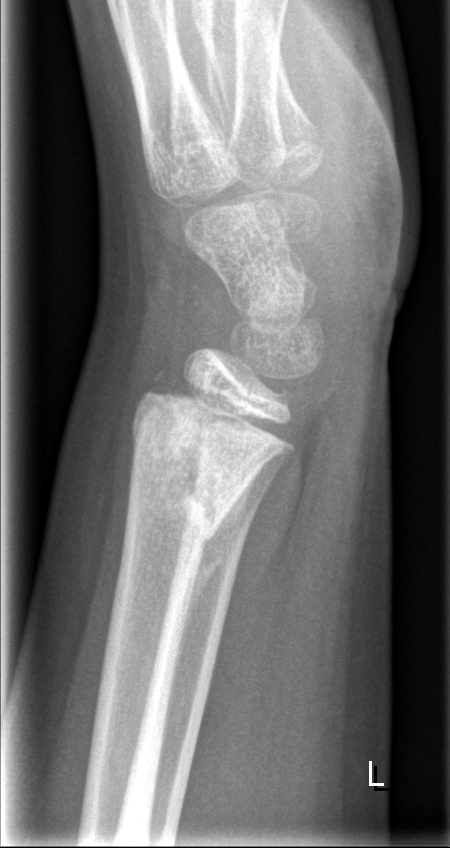

Left wrist radiograph; male, 10.6 yo; image size 450x848
Periosteal reaction = 1 @ 172 459 264 681
Osteopenia = present
Fx = 1 @ 127 413 237 545